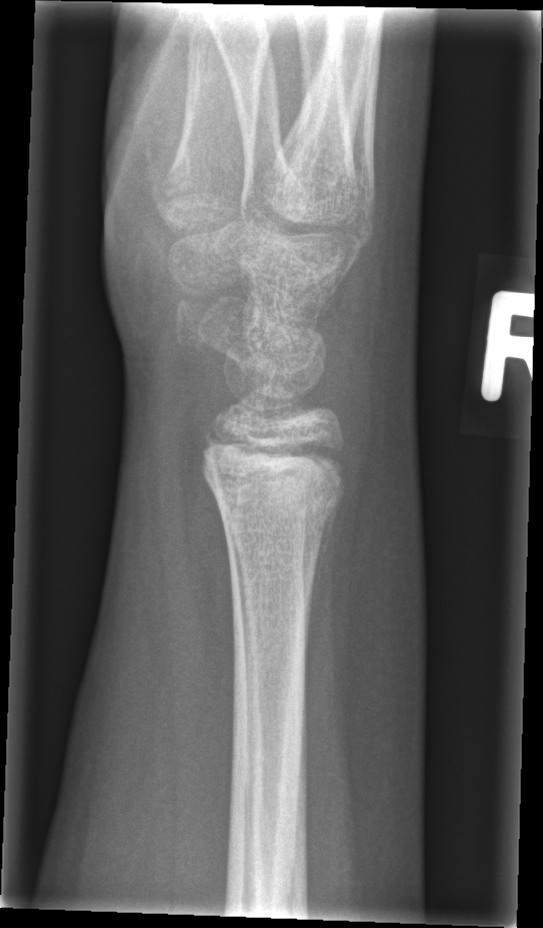 Right pediatric wrist radiograph | lateral projection | image 78.2 mm wide —
Reduced bone mineral density. Bone fracture — (195, 430, 351, 544). AO/OTA classification: 23r-E/2.1; 23u-E/7.